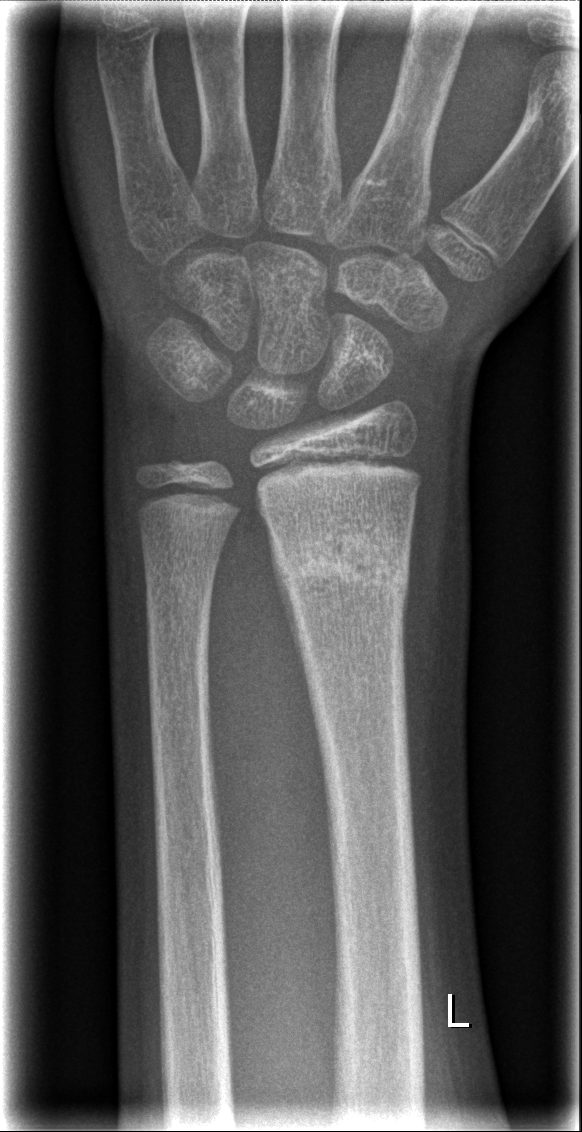

PA/AP view, left wrist plain film, follow-up study:
  # pixel coordinates, top-left origin, xyxy
  fracture: bbox(270, 532, 411, 606)